Frontal projection; Lt pediatric wrist radiograph; 6.4-year-old male; subsequent exam; Siemens; image size 531x1060 —

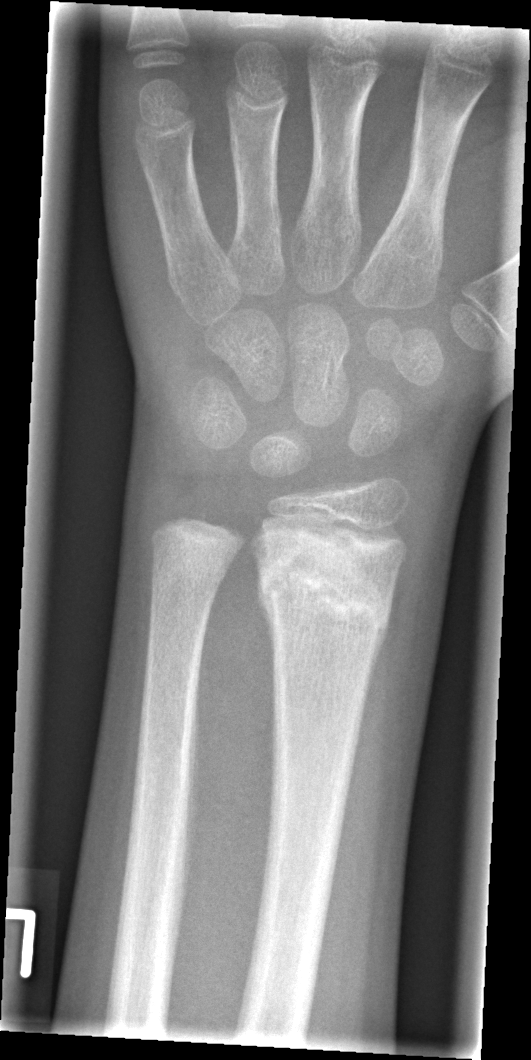
Q: Is there a fracture?
A: Fx — (left=253, top=543, right=390, bottom=648)
Q: Is there osteopenia?
A: Osteopenic